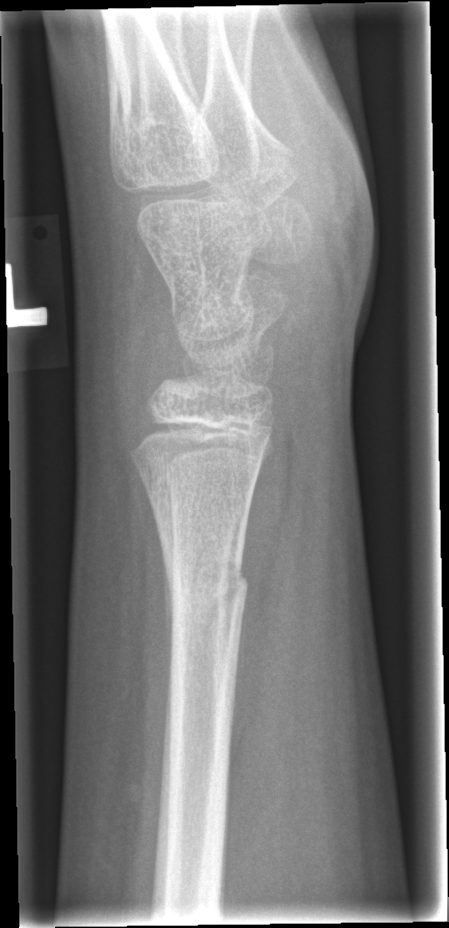
Left plain radiograph of the wrist | lateral | male, 10.5 yo | follow-up study | 449 x 928 px:
One fracture at (left=164, top=562, right=252, bottom=630).